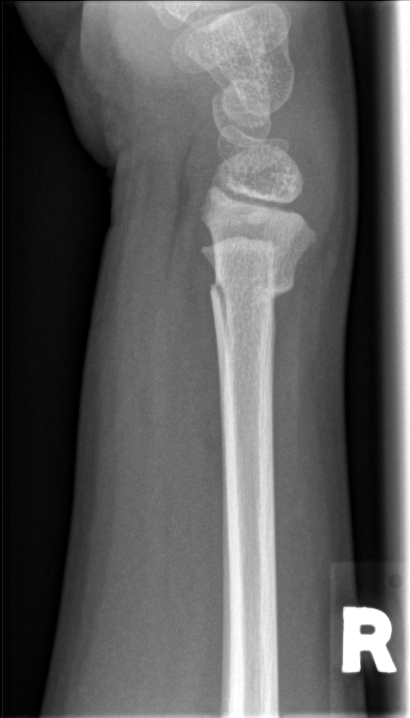 R wrist X-ray, lateral projection, pediatric patient (girl, age 6.5)
{
  "fracture": "bbox(206, 256, 298, 327)",
  "ao": "23r-M/3.1; 23u-M/2.1",
  "pronatorsign": "bbox(163, 208, 228, 496)"
}